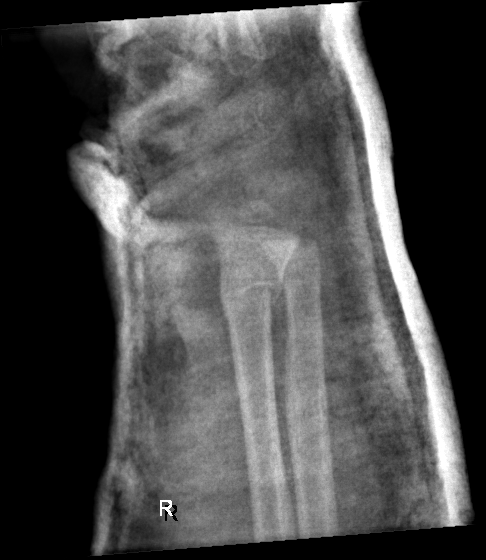 Lateral view; Rt wrist radiograph; 1.2y F; subsequent exam; cast in situ; 486 by 560 pixels:
{
  "ao": "23r-M/3.1",
  "fracture": "1 @ [x1=216, y1=271, x2=287, y2=317]"
}